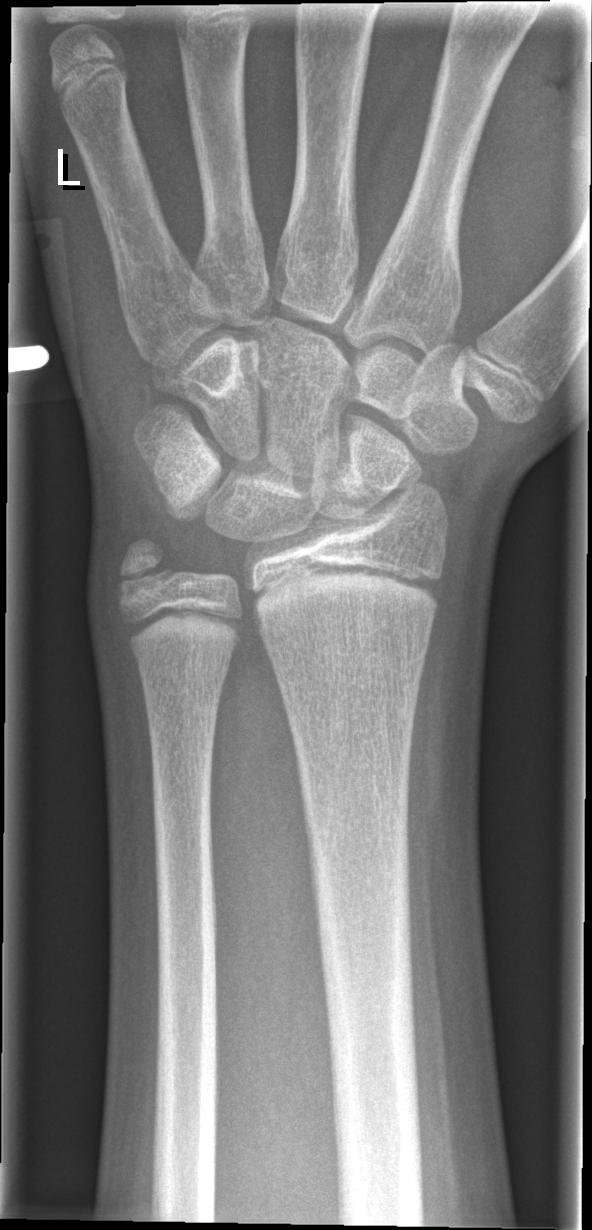
Left plain radiograph of the wrist; posteroanterior projection; boy, 13.5 yo; presentation radiograph; image width 85.2 mm.
One bone variant at 321 448 398 510. Bone fracture — 110 530 183 607.